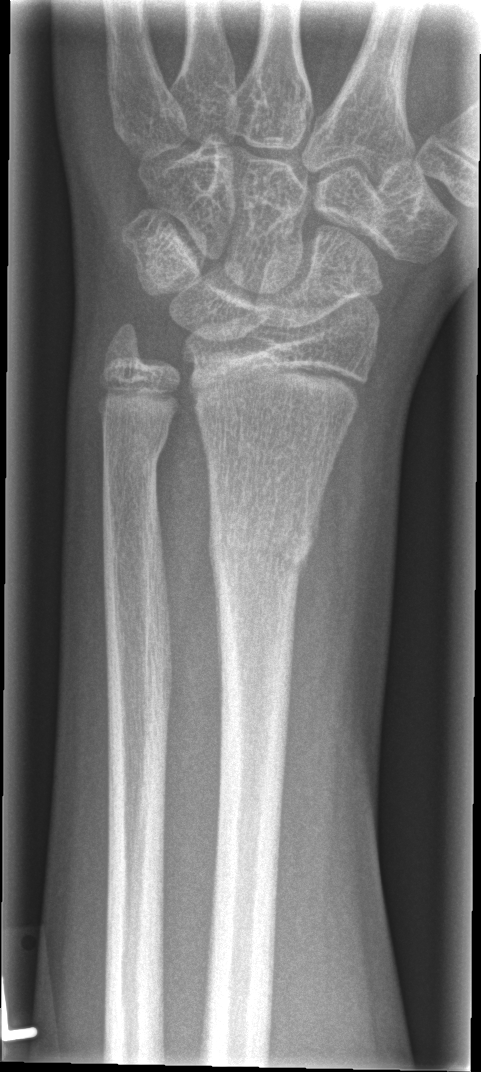 L wrist XR; PA projection; Siemens —
Fracture identified at bbox(205, 518, 317, 589); bbox(98, 425, 175, 476).
Fracture classified AO/OTA 23r-M/3.1; 23u-M/2.1.